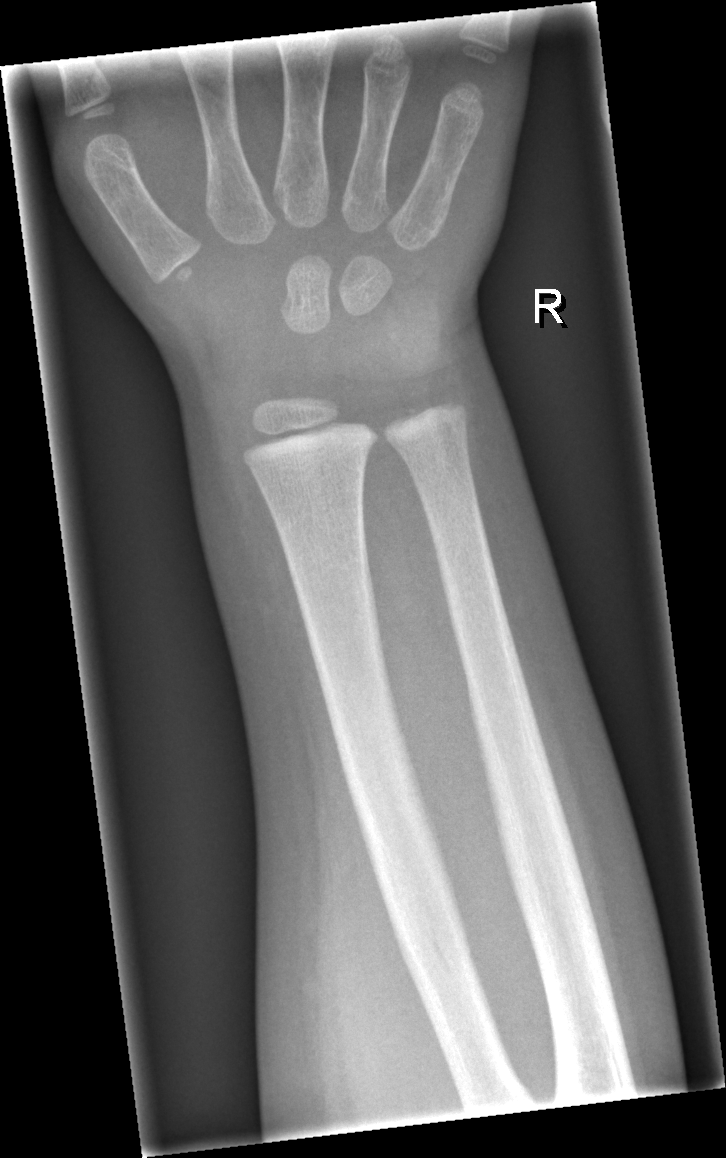
Right wrist plain film, posteroanterior:
bone fracture: none labeled